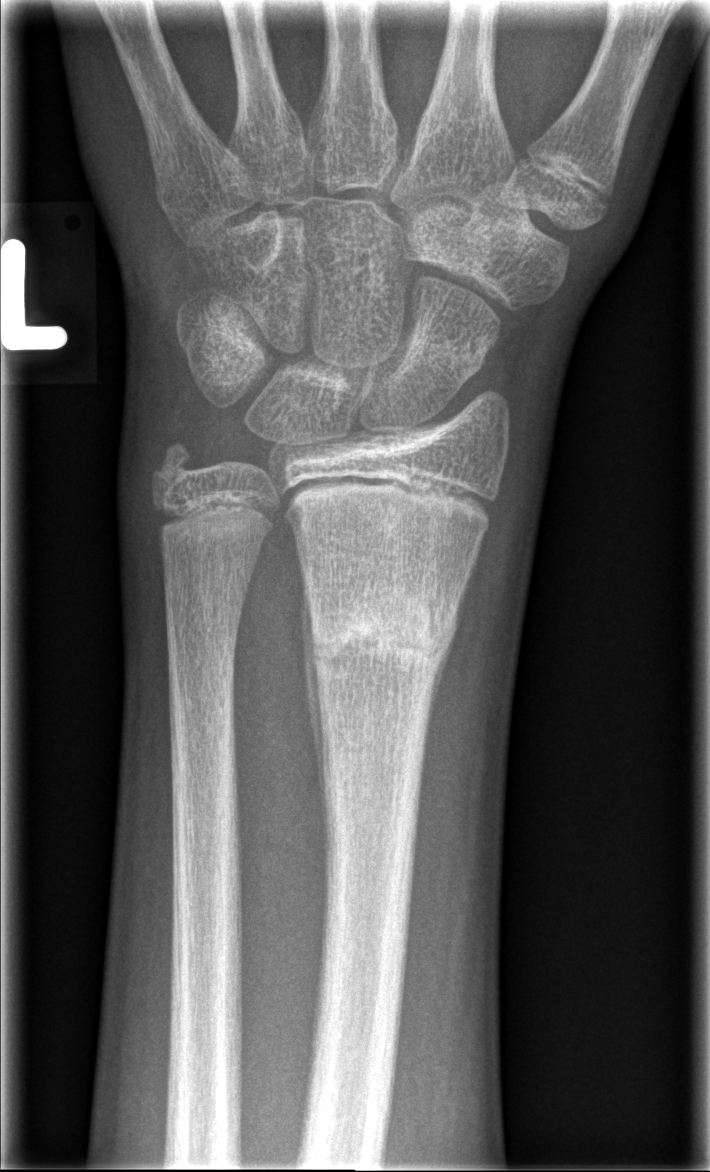

Posteroanterior, L wrist XR, pediatric patient (boy, age 13.6):
FINDINGS — (pixel coordinates, top-left origin, xyxy) Two bone fractures at [302, 585, 463, 693] [143, 432, 208, 500]. Reduced bone mineral density. Periosteal new bone identified at [300, 555, 334, 878], [421, 614, 465, 760].